L plain radiograph of the wrist | posteroanterior view | 5.6-year-old female | 368x530
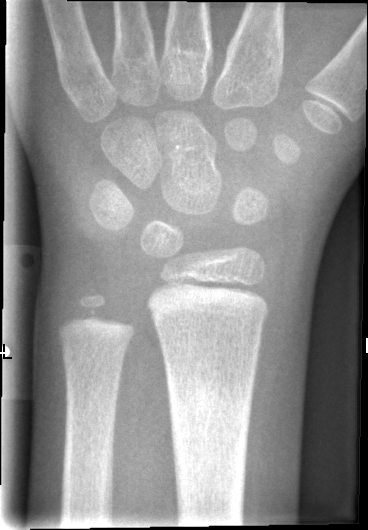 Bounding boxes in image-pixel xyxy.
AO code 23r-M/2.1.
Fracture — (163, 371, 255, 433).